Lat | left wrist X-ray | 13.4-year-old girl: 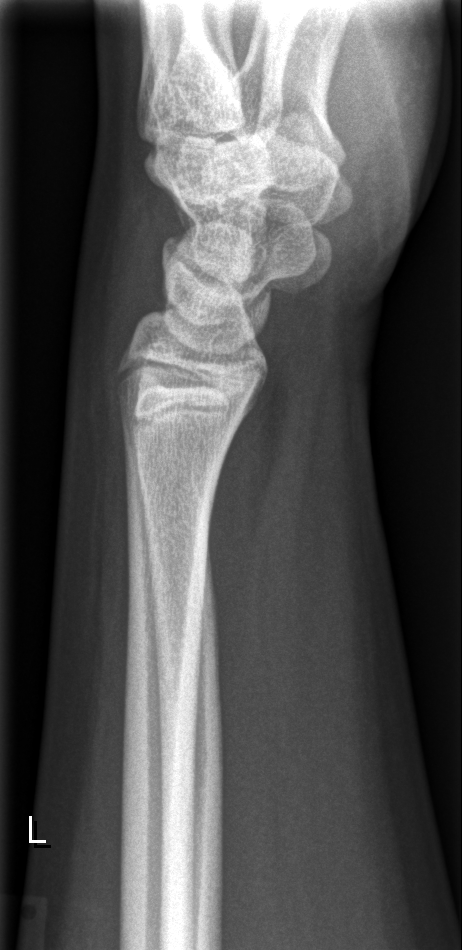

Fx = none labeled